Left wrist plain radiograph of the wrist · lat projection · female, 1.5 yo · presentation radiograph · 278 by 595 pixels —
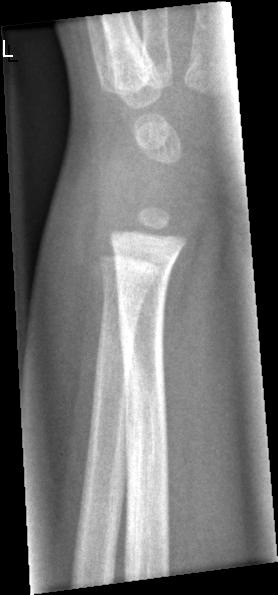 {
  "fracture": "none labeled"
}